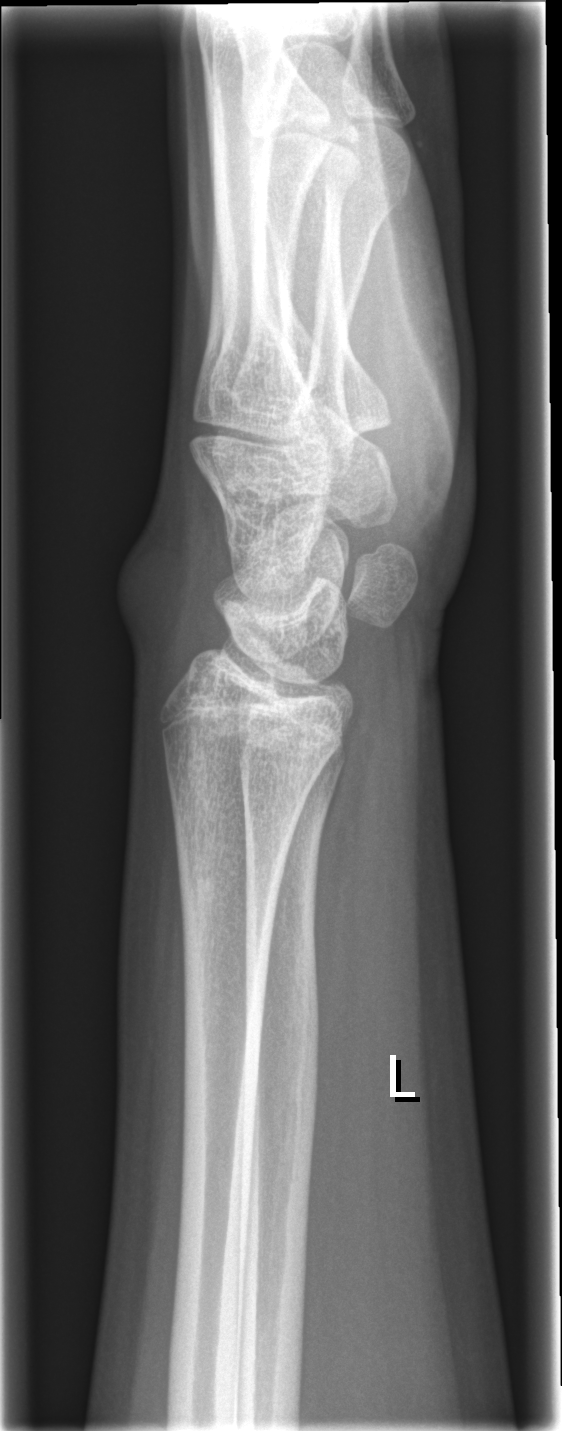 Lat view, left wrist radiograph, girl, 17.4 yo, Siemens, 562 by 1431 pixels —
  # bounding boxes in image-pixel xyxy
  softtissue: 1 @ [x1=108, y1=528, x2=210, y2=675]
  fracture: none labeled